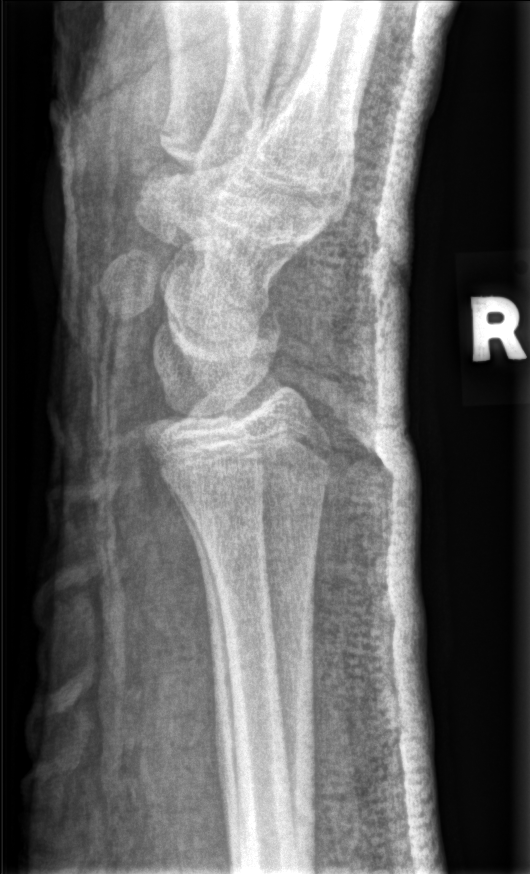
Lateral view | right pediatric wrist radiograph | female, 12.7 yo | in cast
* No Fx annotated.